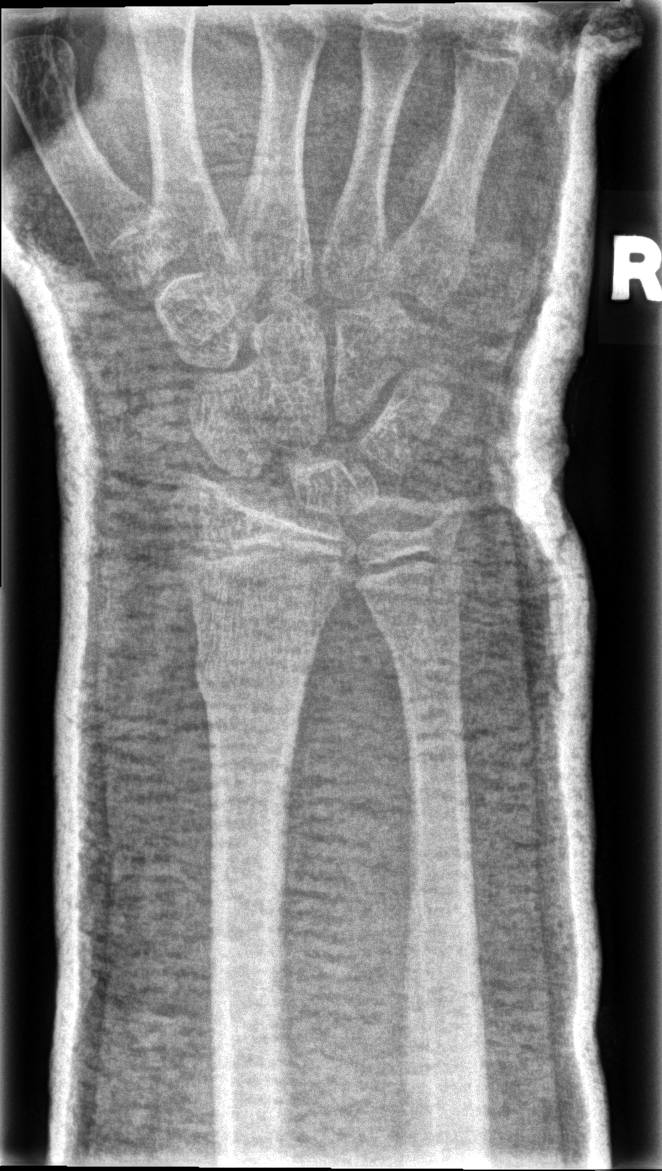

Right wrist X-ray, posteroanterior view, image size 662x1171
- AO/OTA classification: 23-M/2.1.
- Fx — 377 591 470 672 | 192 652 310 702.